PA; Rt wrist plain film; cast in situ; 632 x 1036 px.
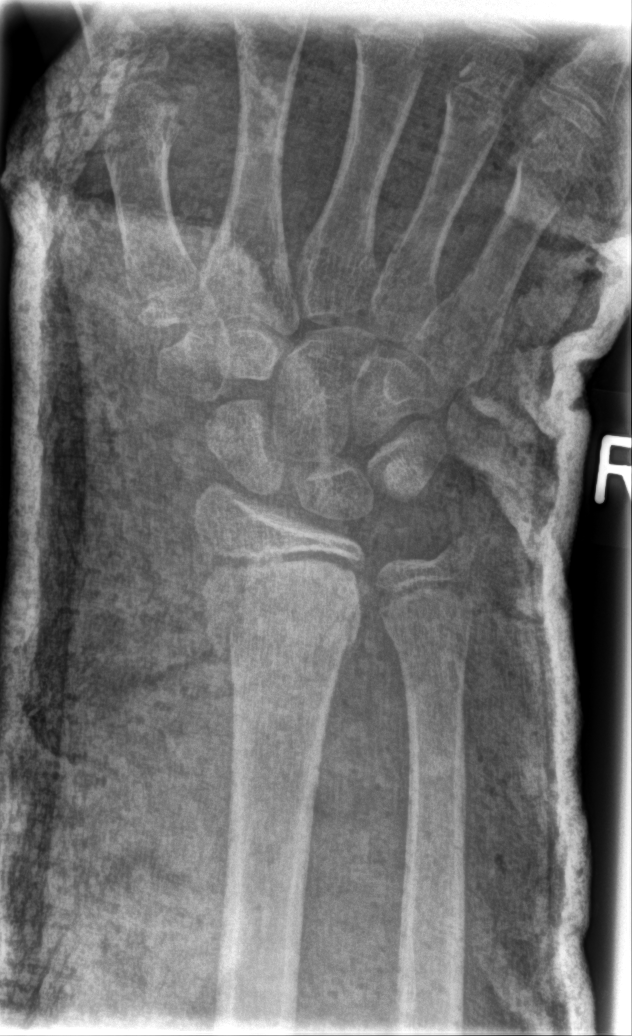

• Coordinates are [x1, y1, x2, y2] in image pixels.
• Fracture identified at (195, 542, 370, 661).